Right wrist plain radiograph of the wrist; PA projection; 13.2y M

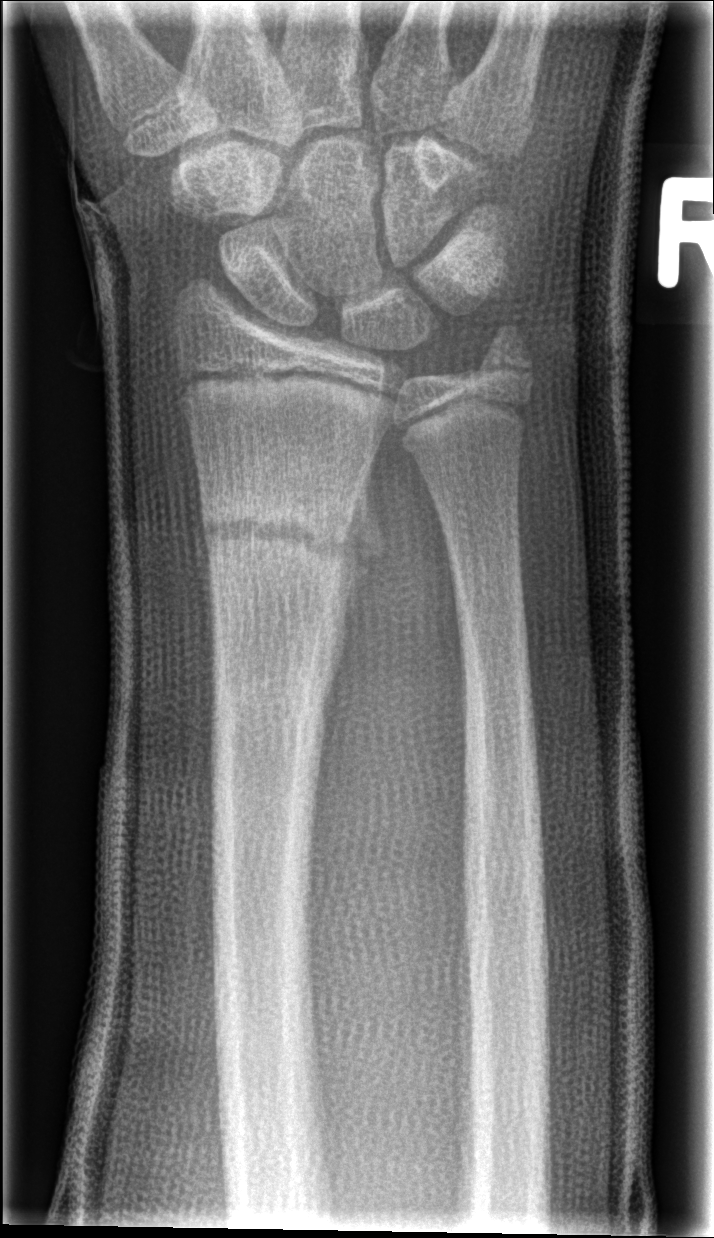
FINDINGS — (boxes as x1,y1,x2,y2 (top-left / bottom-right, pixel units)) Bone fractures — <199,488>-<367,590>, <205,641>-<339,720>, <462,311>-<542,394>. Fracture classified AO/OTA 23r-M/3.1; 23u-E/7.